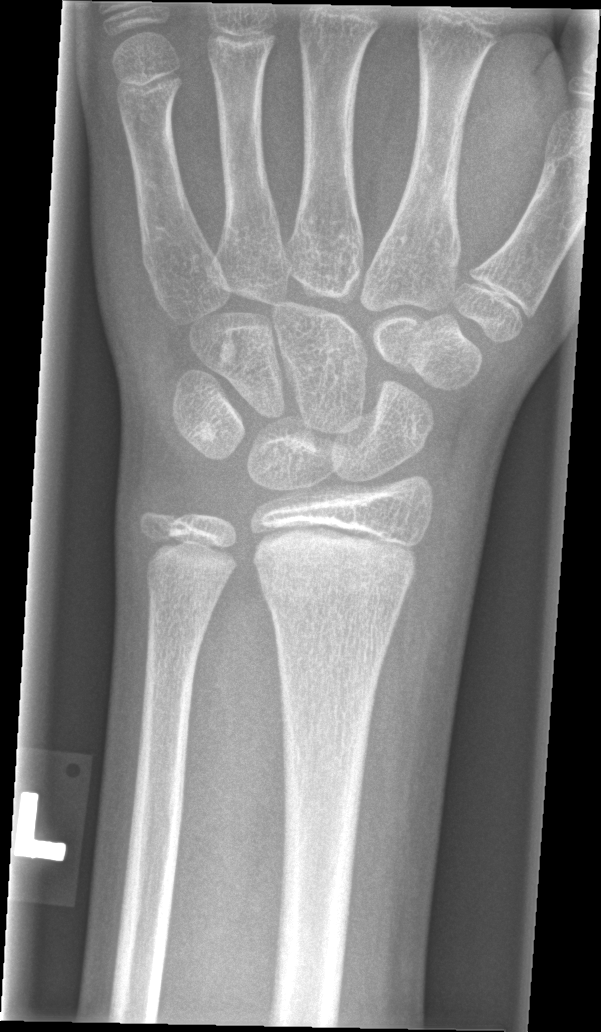

PA/AP view · L wrist radiograph · index exam:
(pixel coordinates, top-left origin, xyxy)
AO classification = 23r-M/2.1
Fracture = 1 @ (250, 517, 423, 613)